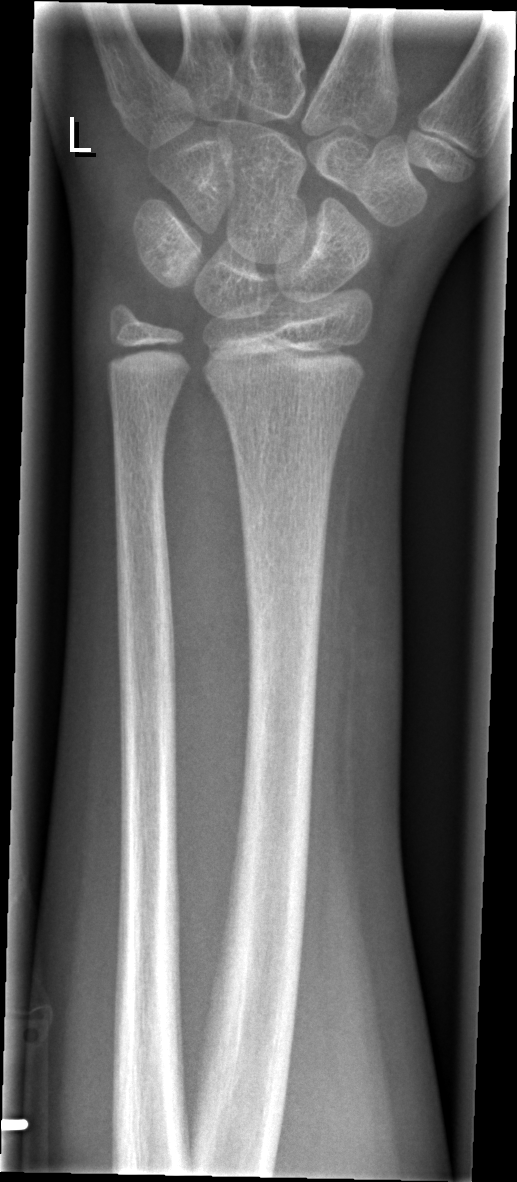
Left wrist pediatric wrist radiograph; AP view; age 9 y, female; 517 by 1182 pixels:
No fracture labeled.